Lt pediatric wrist radiograph, posteroanterior, 6.2-year-old boy, imaged through cast, acquired on Siemens

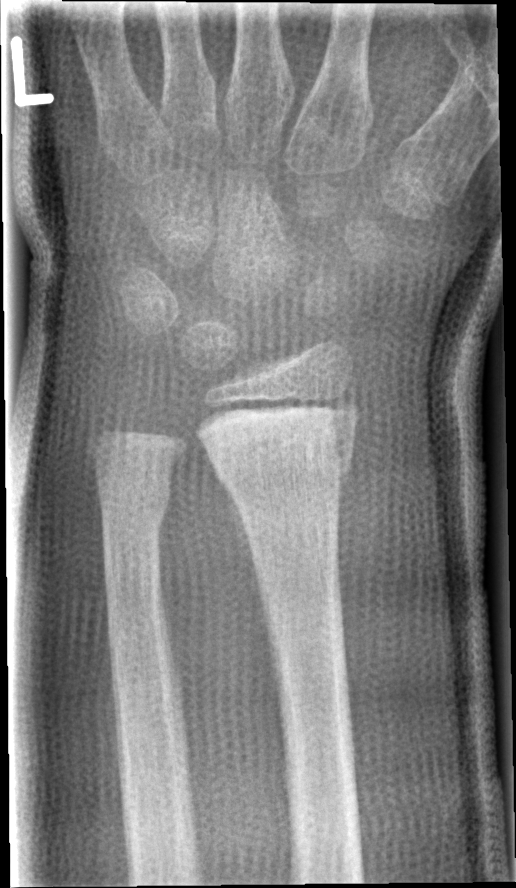
FINDINGS: Fracture: [x1=192, y1=400, x2=361, y2=497], [x1=98, y1=479, x2=174, y2=534].